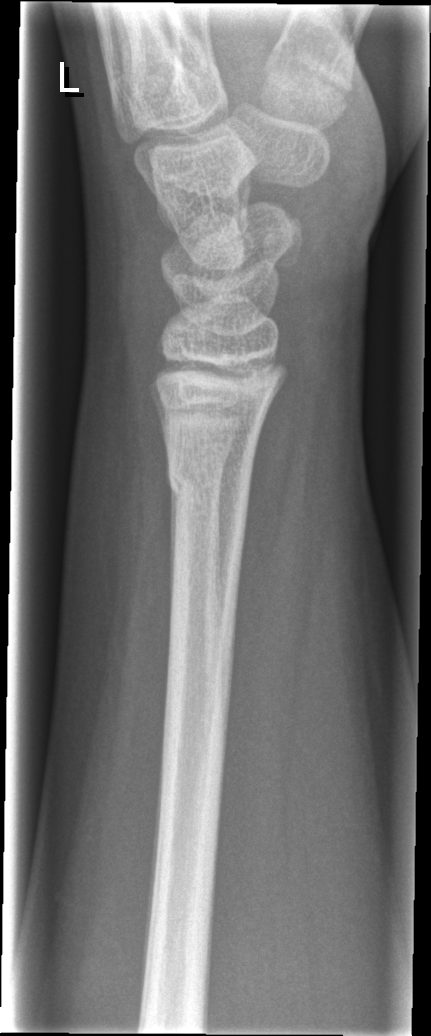 L wrist X-ray · lateral projection · 9.5y M:
Q: Fracture present?
A: Bone fracture: [160, 453, 256, 527]